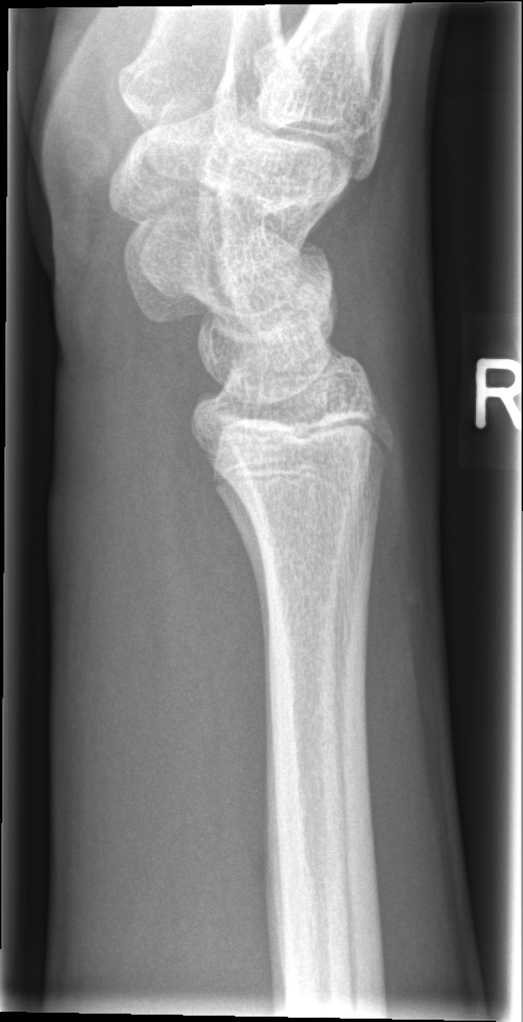
Lateral view; Rt wrist radiograph.
No fracture annotation.